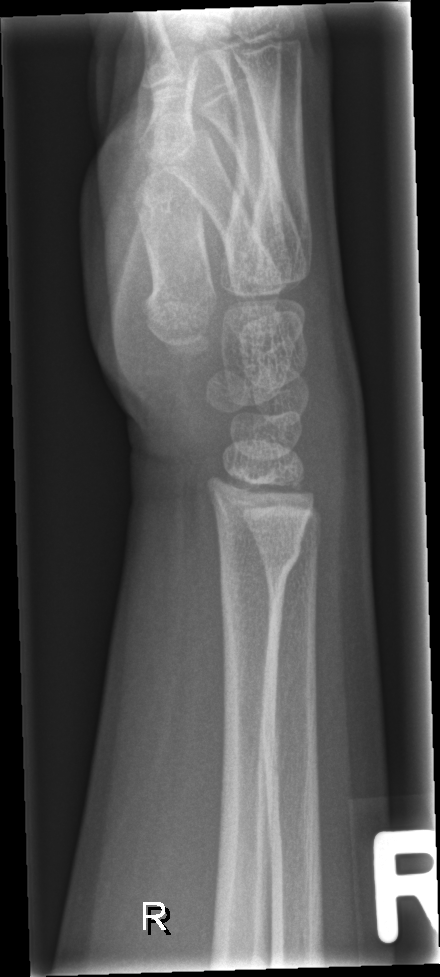
Rt wrist plain film, lat projection, age 7 y, female, initial study
Fracture: <213,531>-<304,592>.